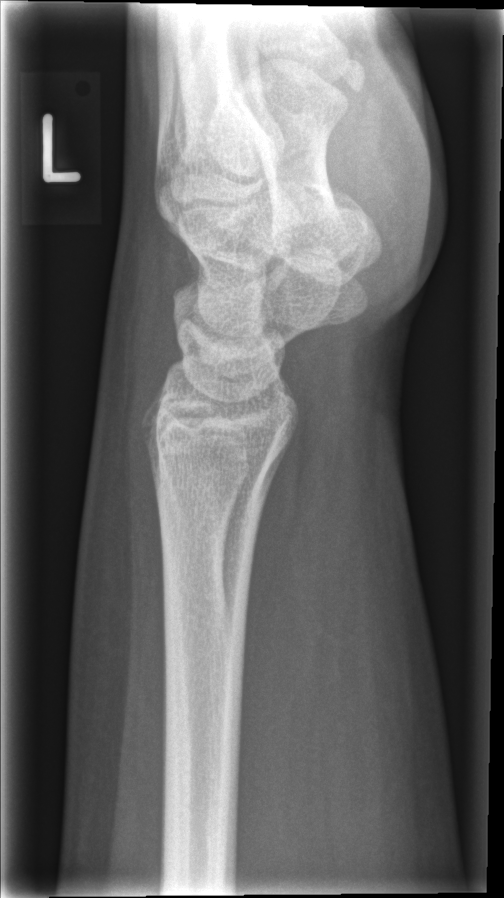 Lt wrist radiograph; lat; age 14.8 y, female:
• No fracture bounding box.